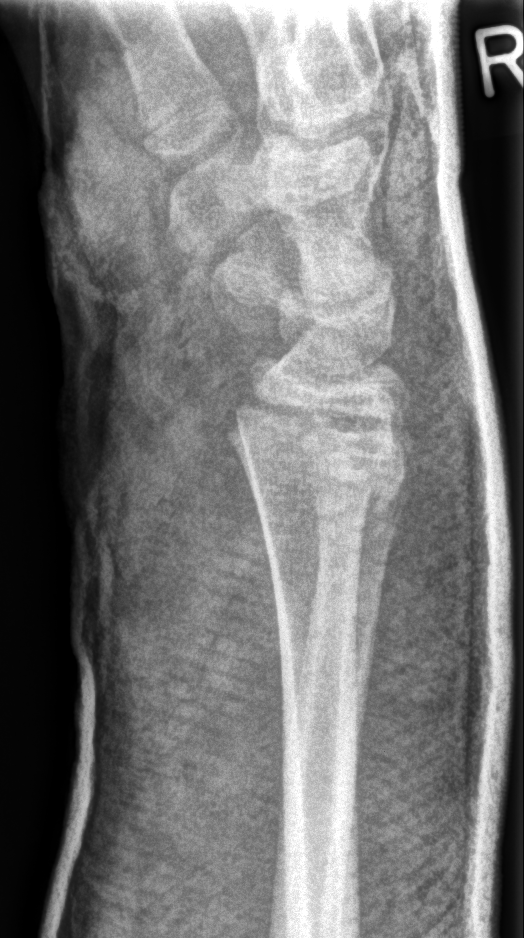
R wrist plain film | lateral view | in cast:
Fx = 1 @ <224,385>-<411,531>
AO code = 23r-E/2.1; 23u-E/7